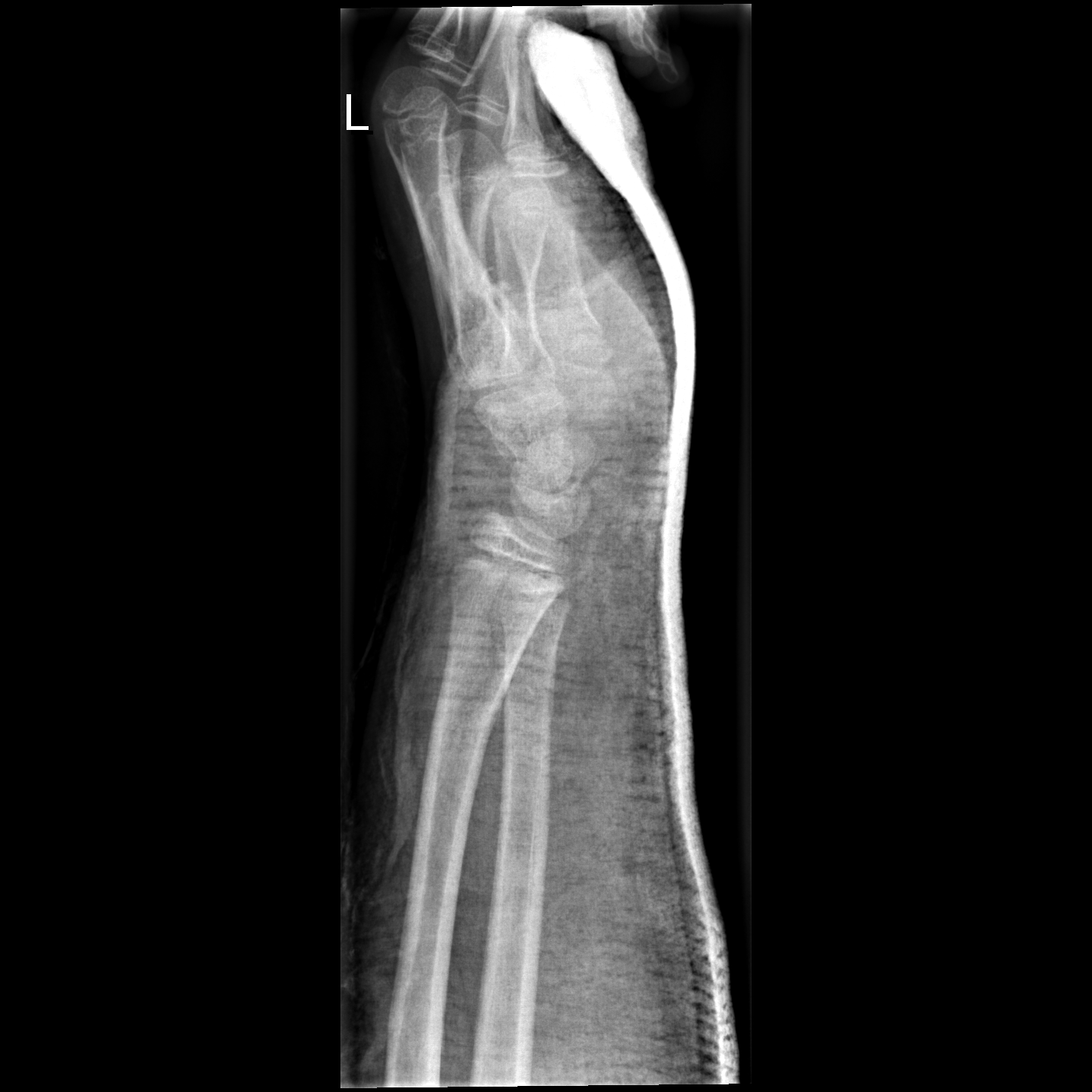 Lat, Lt wrist radiograph, 10.1y M.
(bounding boxes in image-pixel xyxy)
Q: Any fracture seen?
A: One fracture at <428,682>-<503,748>
Q: AO code?
A: AO/OTA classification: 23-M/2.1